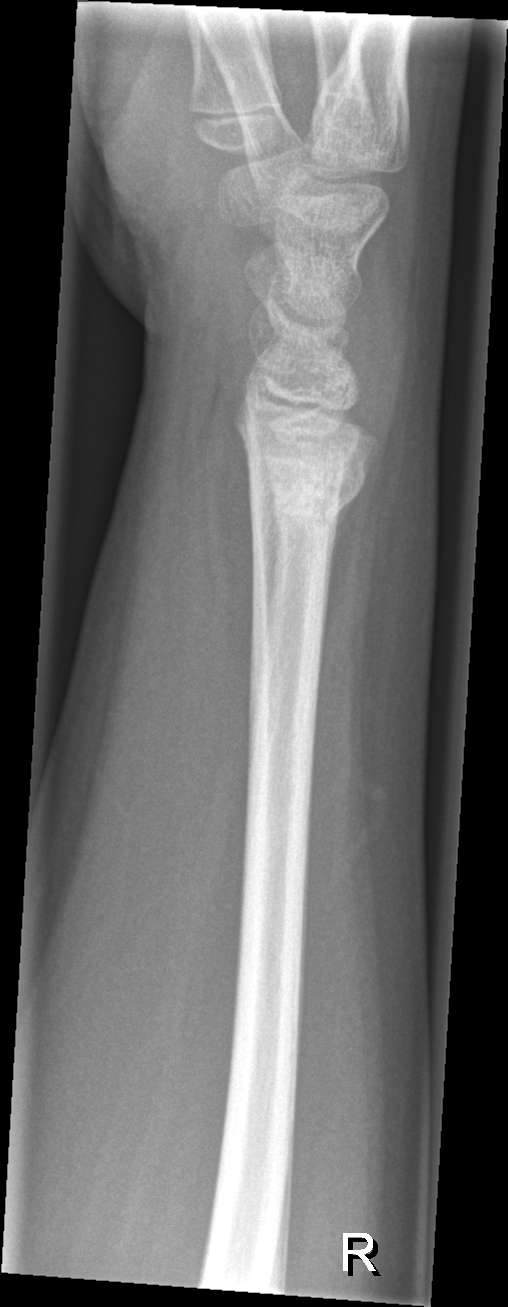
Lat view, right wrist X-ray, acquired on Siemens.
(coordinates are [x1, y1, x2, y2] in image pixels)
AO/OTA = 23-M/2.1
bone fracture = bbox(245, 453, 371, 538)